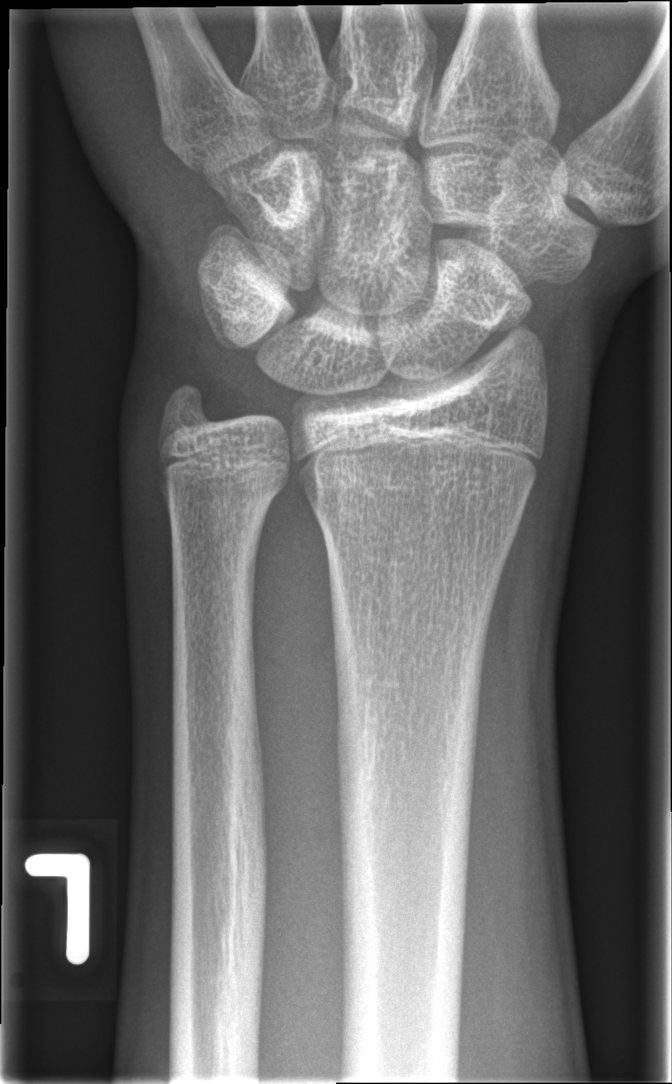
PA/AP view; L wrist plain film; index exam; equivocal findings; image width 96.8 mm —
Findings: Fx: none.